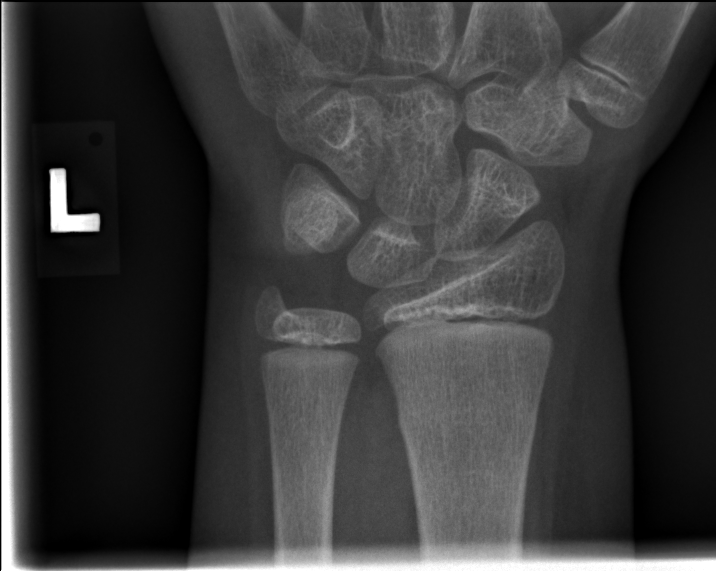
PA/AP projection | Lt wrist plain film | girl, 9.2 yo | index exam —
Fx: 394 393 542 448. Fracture classified AO/OTA 23r-M/2.1.